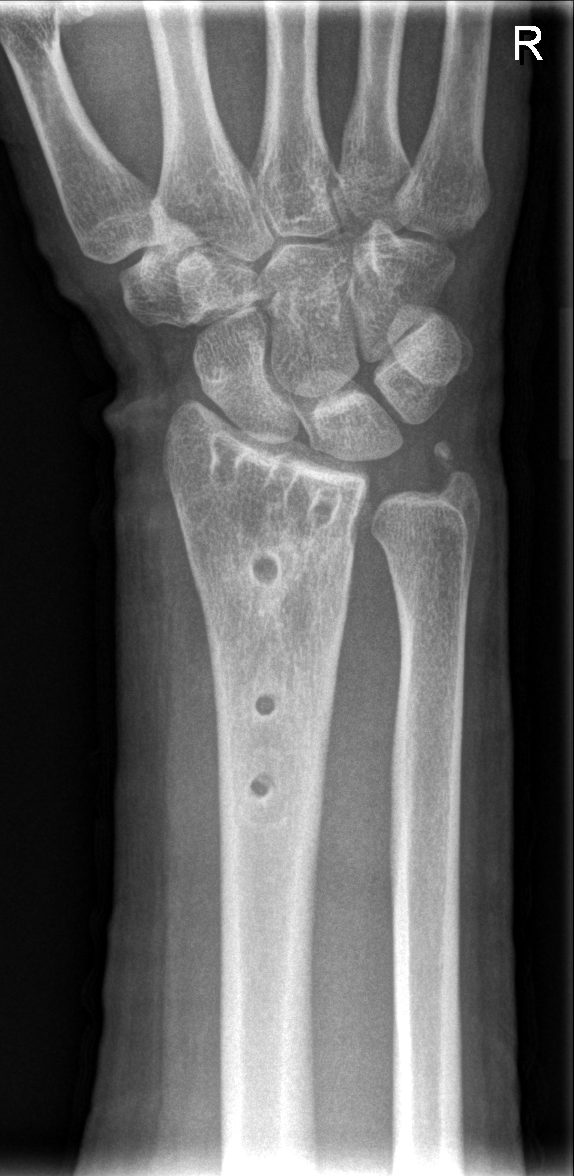

PA/AP view; right wrist X-ray; girl, 17.3 yo
Bone variant: 208,433,343,530; 229,745,294,835; 235,537,297,611; 240,678,292,729.
Fracture classified AO/OTA 23r-M/3.1; 23u-E/7.
Fracture: 189,518,364,602; 427,437,489,518.